Lateral view, R plain radiograph of the wrist, pediatric patient (boy, age 6.1), presentation radiograph, 986x1204

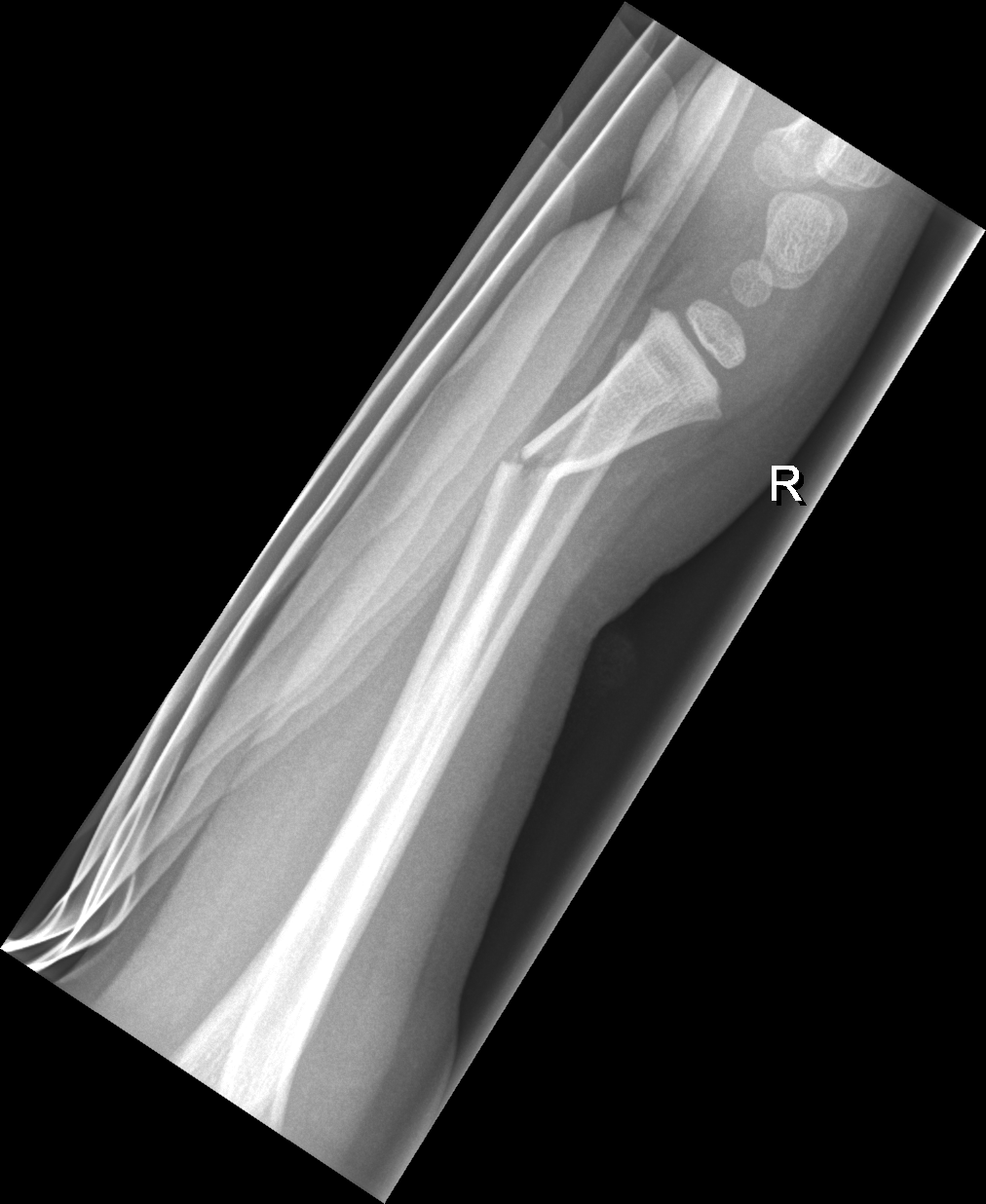
FINDINGS: (coordinates are [x1, y1, x2, y2] in image pixels) AO/OTA classification: 23r-M/3.1; 23u-M/2.1. Fracture — (494, 442, 574, 501).